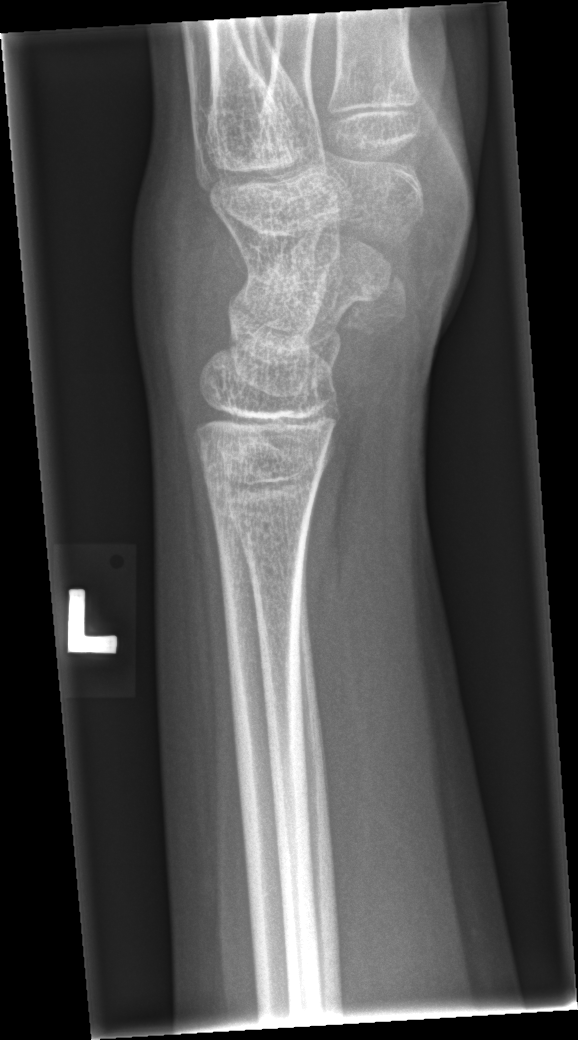
Lat · left wrist radiograph · 13.6-year-old male
FINDINGS: (pixel coordinates, top-left origin, xyxy) Soft-tissue swelling identified at [x1=126, y1=129, x2=249, y2=427]. Fracture present, but no bounding box because it is not clearly seen in this view.